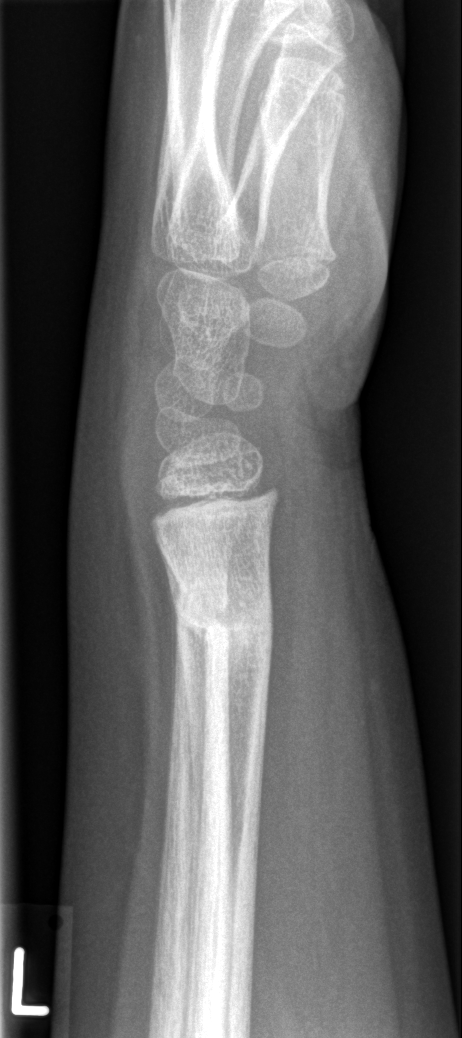

Lateral view; left wrist X-ray; male, 8.6 yo; subsequent exam; image size 462x1038
Q: What is the AO/OTA classification?
A: AO/OTA classification: 23-M/2.1
Q: Locate any fractures.
A: Fx identified at [x1=174, y1=577, x2=277, y2=657]
Q: Any periosteal thickening?
A: Periosteal new bone — [x1=155, y1=537, x2=206, y2=859]